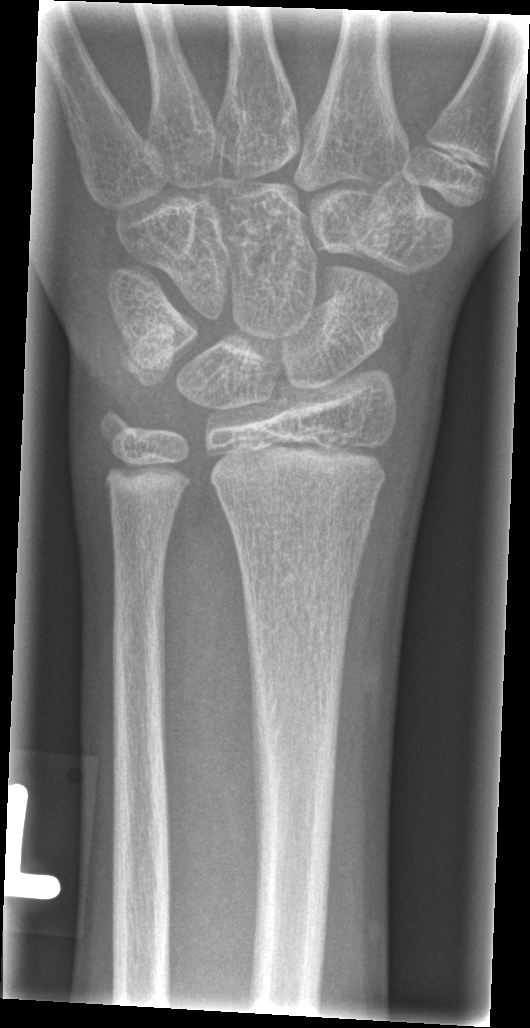
AP, left plain radiograph of the wrist, 12.5y M.
Fx present but not clearly seen in this view.